Lateral projection; L wrist X-ray; in cast. 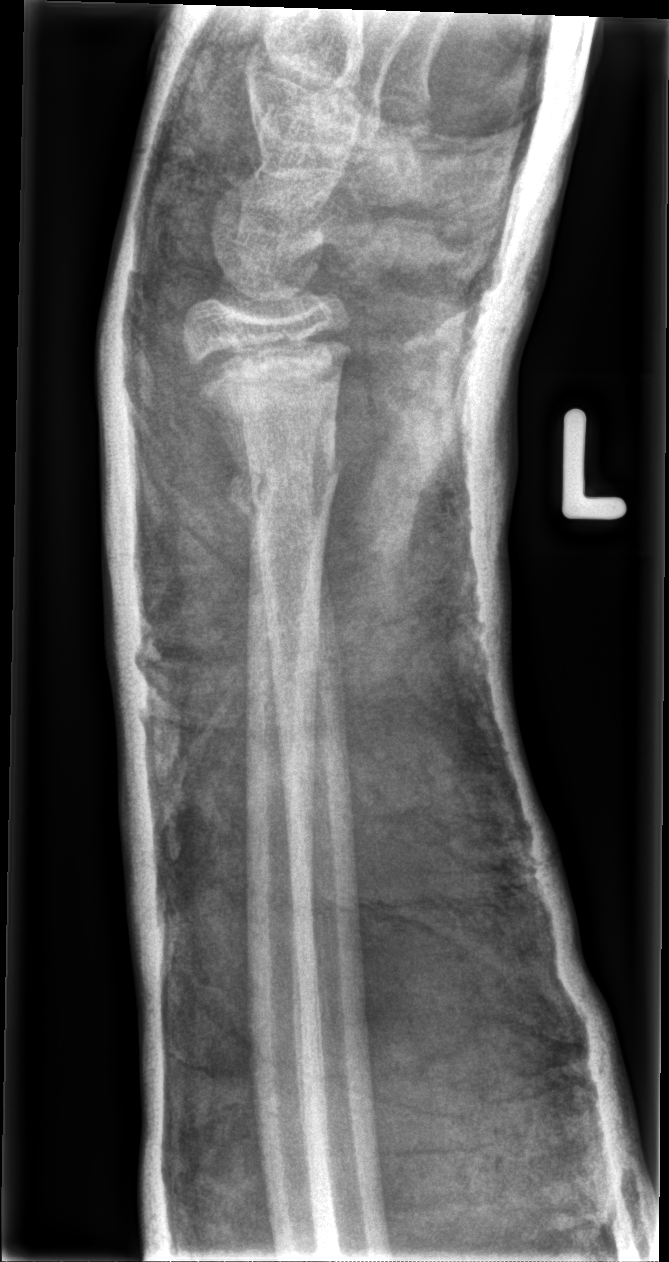
- AO code 23r-M/3.1; 23u-E/7.
- Bone fracture identified at bbox(220, 436, 348, 541).